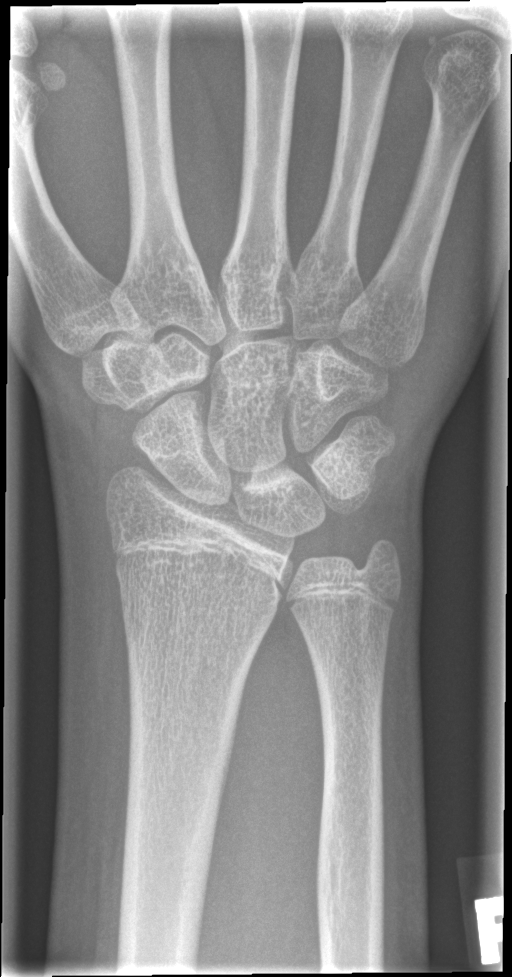 Frontal | R wrist plain film
* No fracture bounding box.